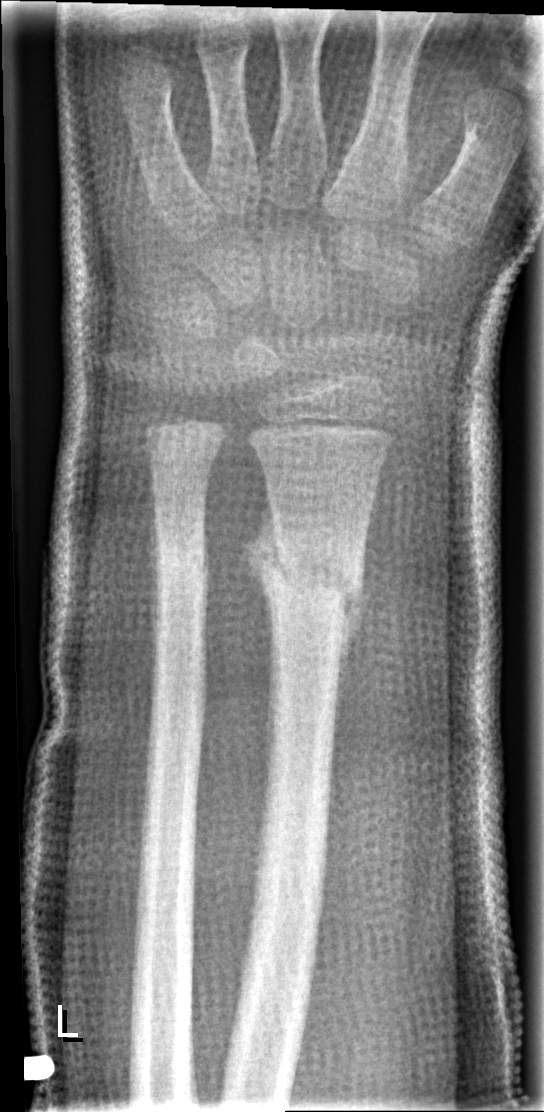
Frontal view; left wrist radiograph; male, 5 yo; imaged through cast; image size 544x1112.
FINDINGS: (pixel coordinates, top-left origin, xyxy) AO/OTA classification: 23r-M/3.1; 23u-M/2.1. Periosteal new bone identified at [240, 487, 279, 650], [338, 571, 369, 680], [150, 508, 164, 740], [203, 523, 213, 638]. Bone fracture identified at [256, 521, 367, 621]; [153, 537, 211, 590].